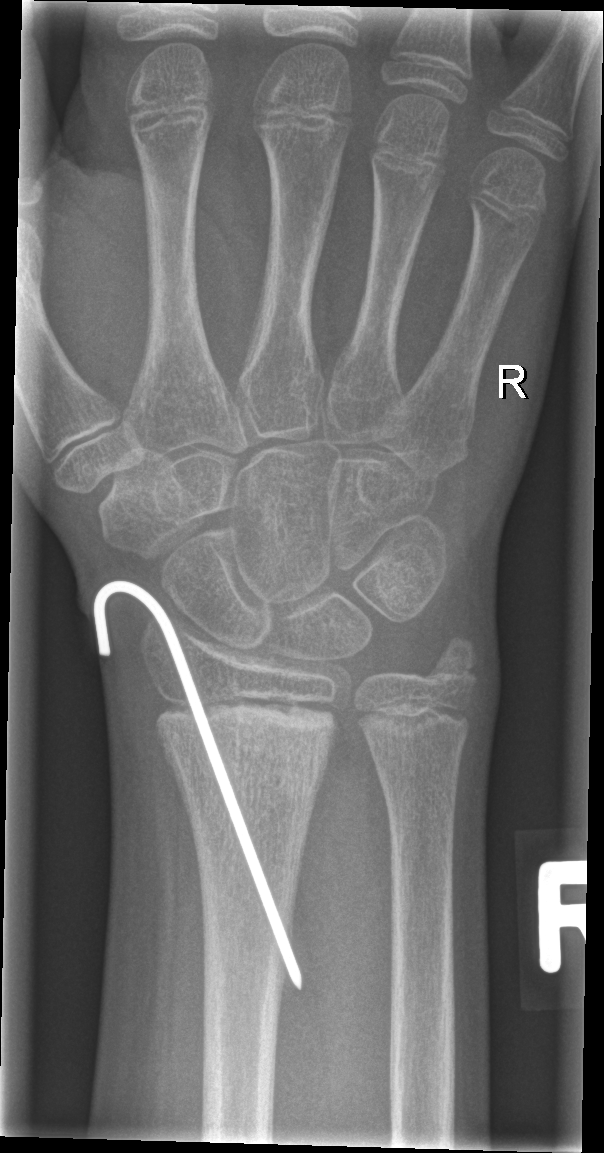

Rt wrist radiograph · posteroanterior projection:
Hardware: [91, 578, 303, 993]. Bone fracture identified at [144, 688, 349, 817] [406, 633, 484, 708]. Osteopenic.